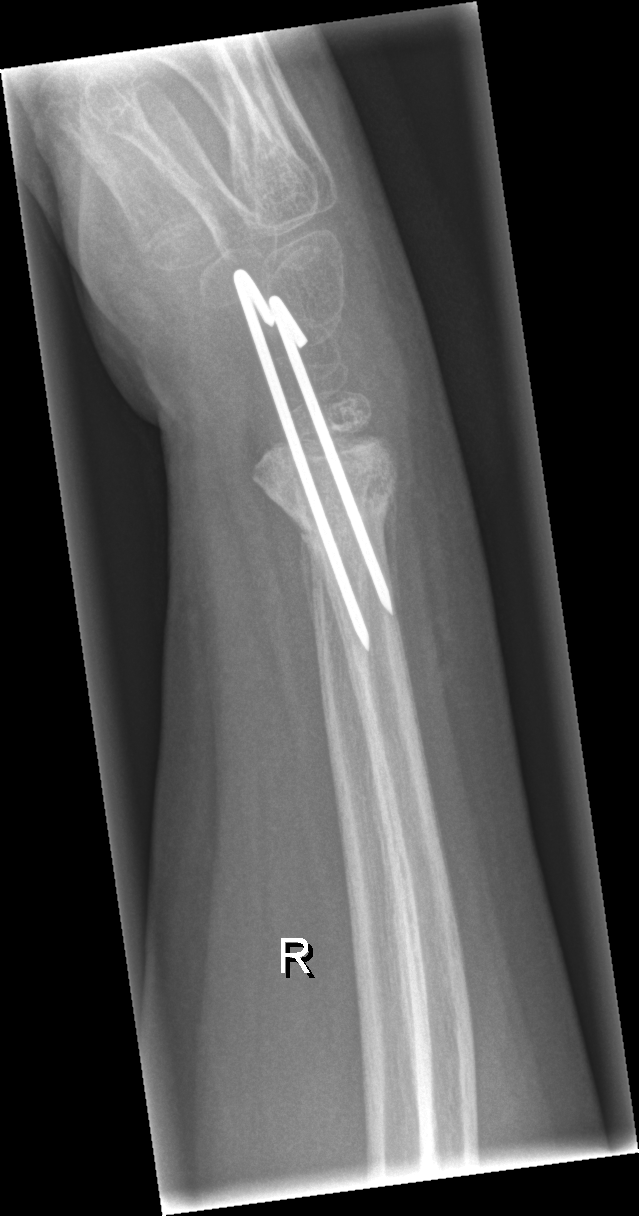

R wrist XR; lateral view; boy, 7.9 yo; follow-up study
Decreased bone density (osteopenia).
Fracture: [270, 458, 405, 551].
Fracture classified AO/OTA 23-M/3.1.
One hardware at [234, 269, 393, 652].